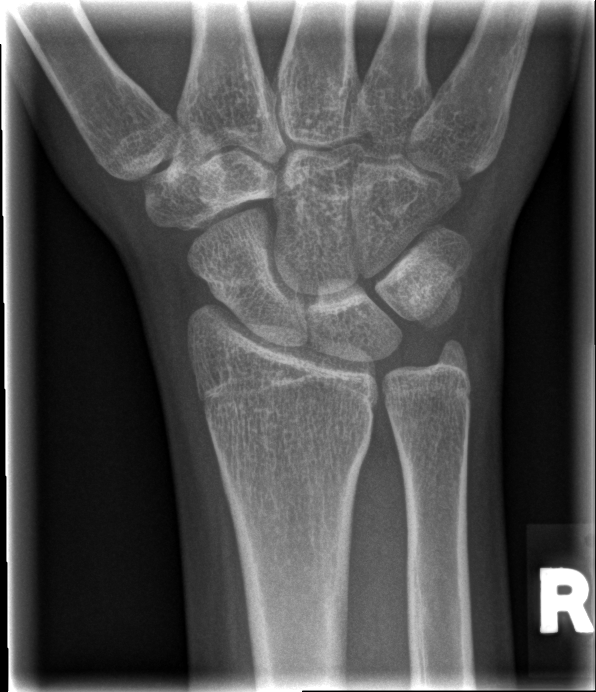 Right pediatric wrist radiograph; PA/AP view; female, 15.6 yo; presentation radiograph; Siemens; 596 x 692 px.
* No fracture annotation.